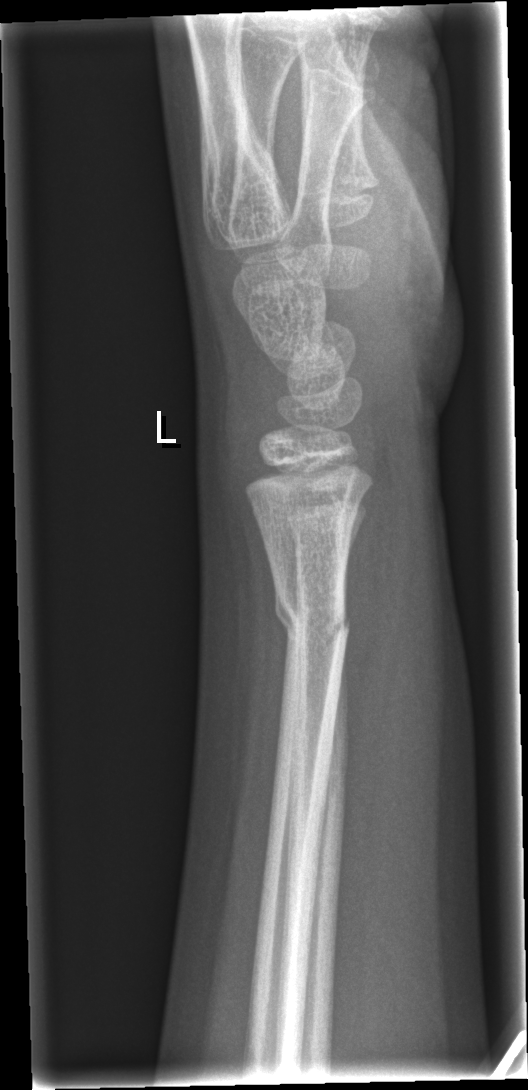
Lt wrist X-ray · lat · 7.9y M · 76.0 mm image width · 528 x 1090 px:
• Bounding boxes in image-pixel xyxy.
• AO/OTA classification: 23r-M/3.1; 23u-M/2.1.
• Pronator sign — (left=345, top=448, right=402, bottom=731).
• Fx — (left=271, top=582, right=355, bottom=653), (left=281, top=500, right=363, bottom=558).